Lat · Lt plain radiograph of the wrist · age 11.3 y, girl.
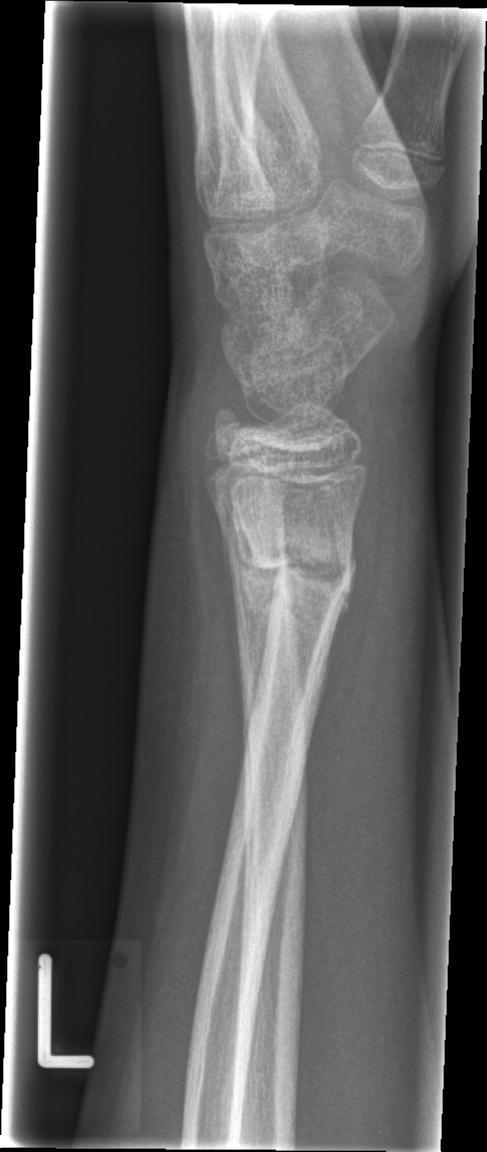 (boxes as x1,y1,x2,y2 (top-left / bottom-right, pixel units))
fracture: [x1=232, y1=528, x2=359, y2=616]
AO/OTA: 23r-M/3.1; 23u-M/2.1
periosteal reaction: 2 @ [x1=233, y1=534, x2=279, y2=721] [x1=320, y1=535, x2=357, y2=678]